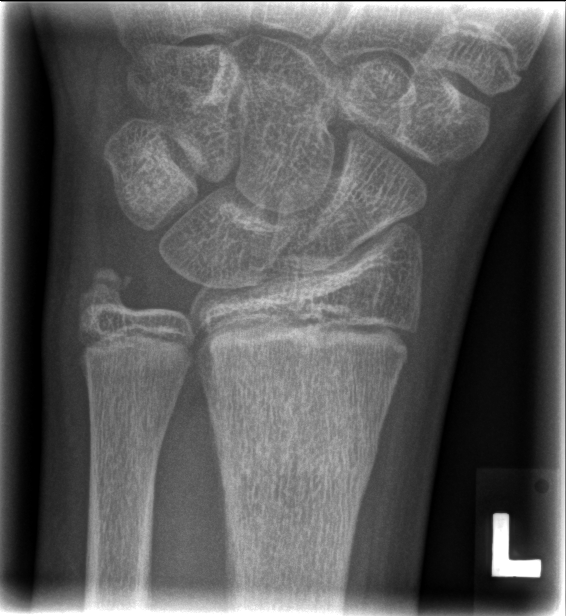
Left wrist radiograph · AP view · male, 14.5 yo:
fracture: <203,387>-<386,506>; <70,251>-<144,325>